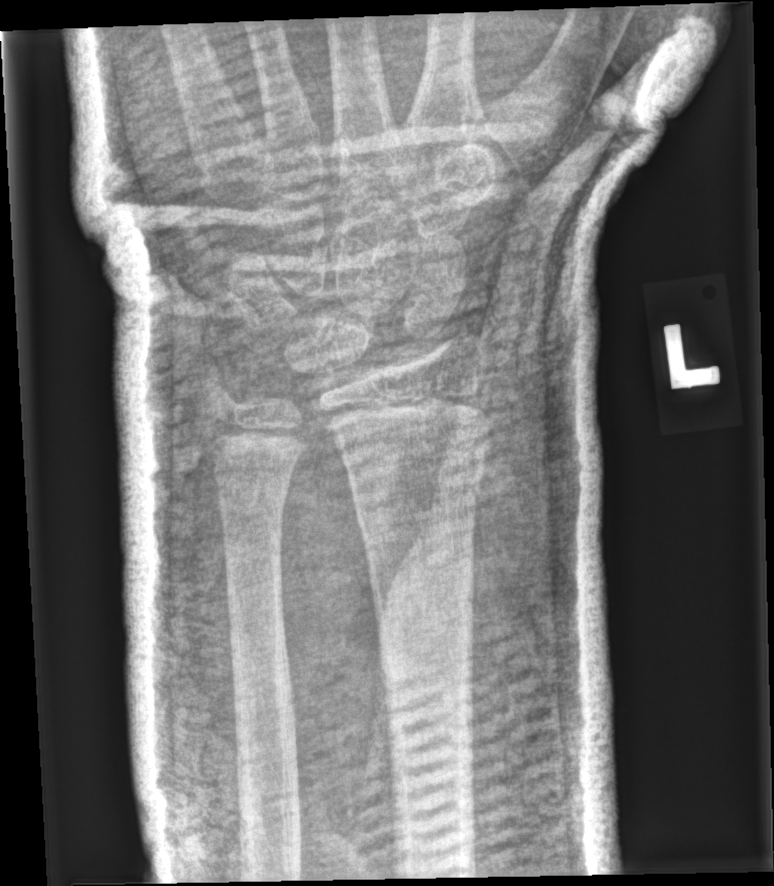 PA; left wrist X-ray; girl, 8.5 yo; subsequent exam.
(pixel coordinates, top-left origin, xyxy)
Q: AO code?
A: AO/OTA classification: 23r-M/2.1
Q: Is there a fracture?
A: Fx: (left=348, top=470, right=485, bottom=541)